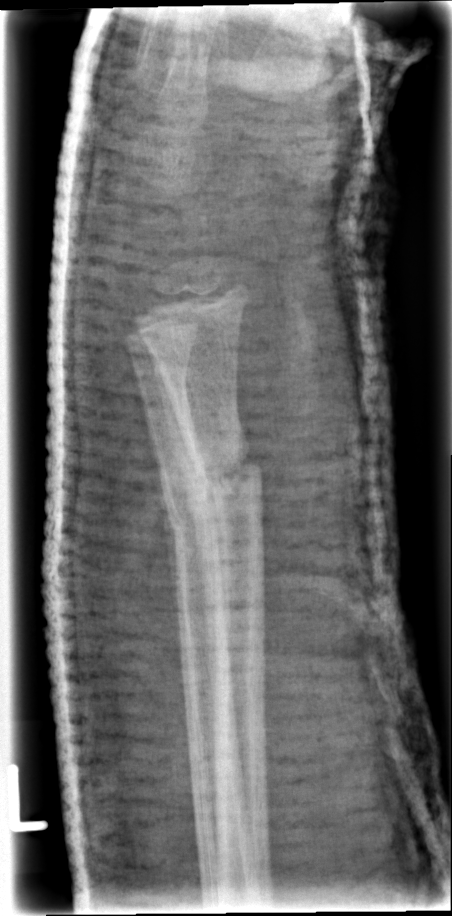

L plain radiograph of the wrist | lat | age 4.5 y, boy | in cast.
* Bone fracture identified at <181,434>-<268,521> <160,486>-<222,542>.
* Periosteal new bone — <146,343>-<216,706>, <150,422>-<182,673>.
* Fracture classified AO/OTA 23r-M/3.1; 23u-M/2.1.